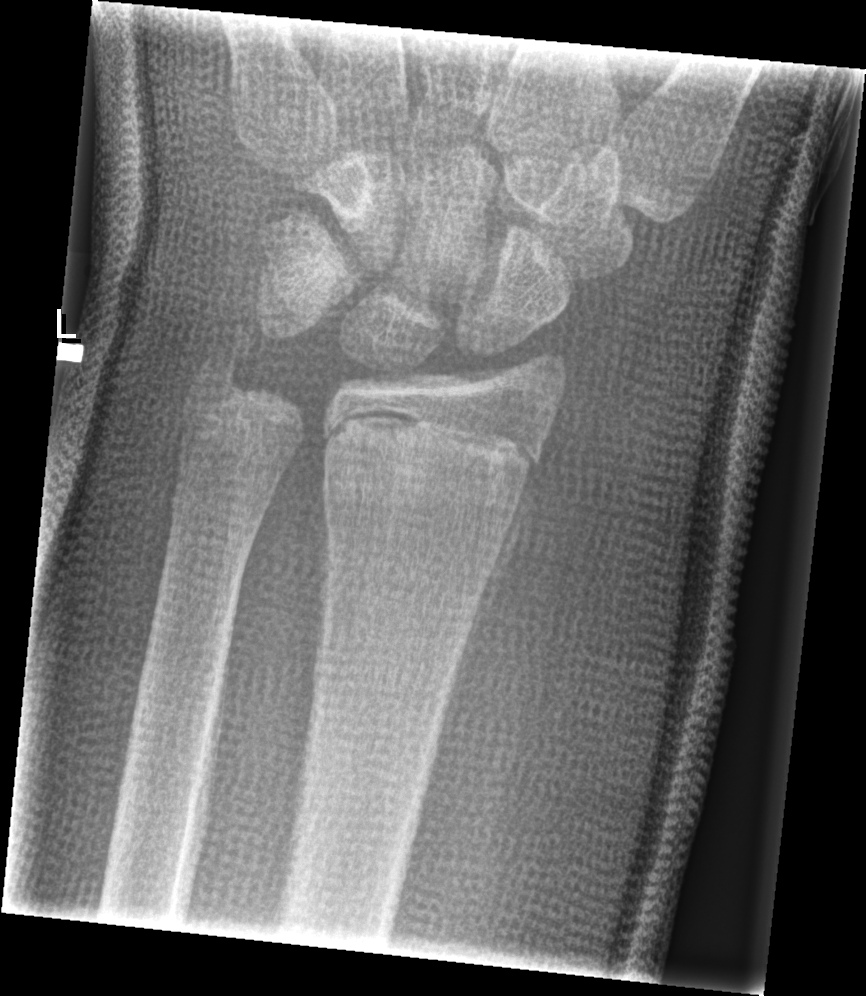

AP, left pediatric wrist radiograph, pediatric patient (male, age 15.6), follow-up study, 124.7 mm image width.
(bounding boxes in image-pixel xyxy)
AO classification: 23r-E/2.1; 23u-E/7
Fx: 2 @ (left=315, top=405, right=547, bottom=528); (left=191, top=331, right=252, bottom=400)